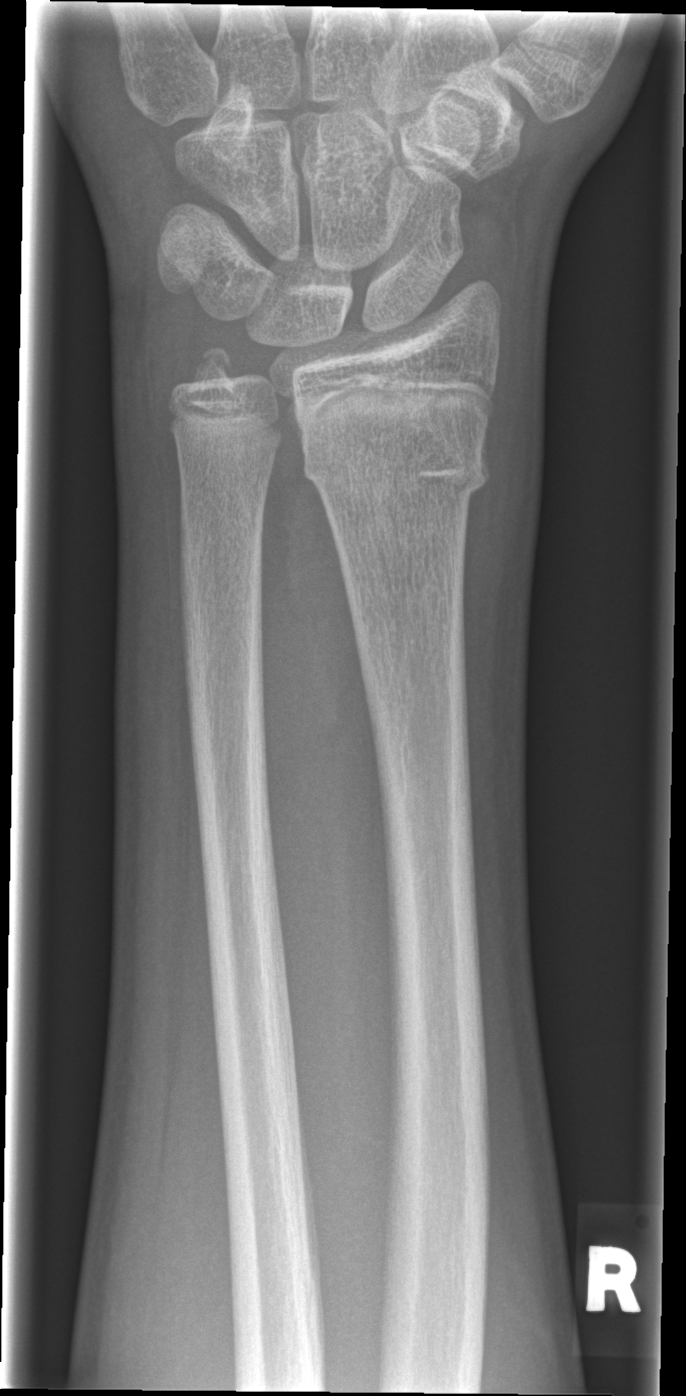

Right wrist XR | PA projection | 13.8-year-old boy | acquired on Siemens —
Q: Fracture present?
A: Fx: <300,425>-<496,518>, <184,335>-<248,395>